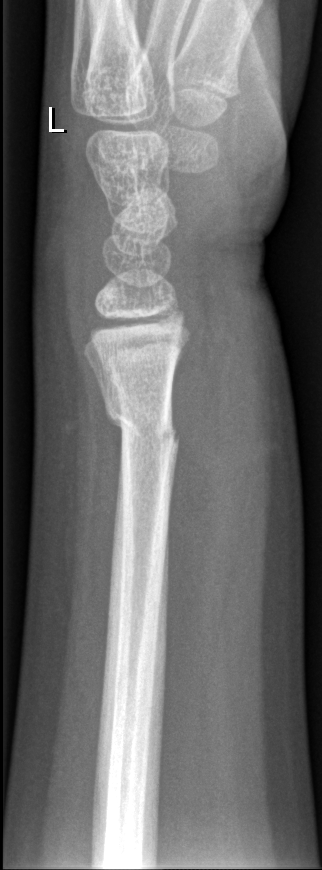 L wrist plain film · lateral projection · index exam · detector: Siemens.
{
  "_coords": "coordinates are [x1, y1, x2, y2] in image pixels",
  "pronatorsign": "(160, 325, 227, 617)",
  "ao": "23r-M/3.1; 23u-M/2.1",
  "fracture": "1 @ (108, 408, 183, 456)"
}